Frontal projection | right wrist plain film —
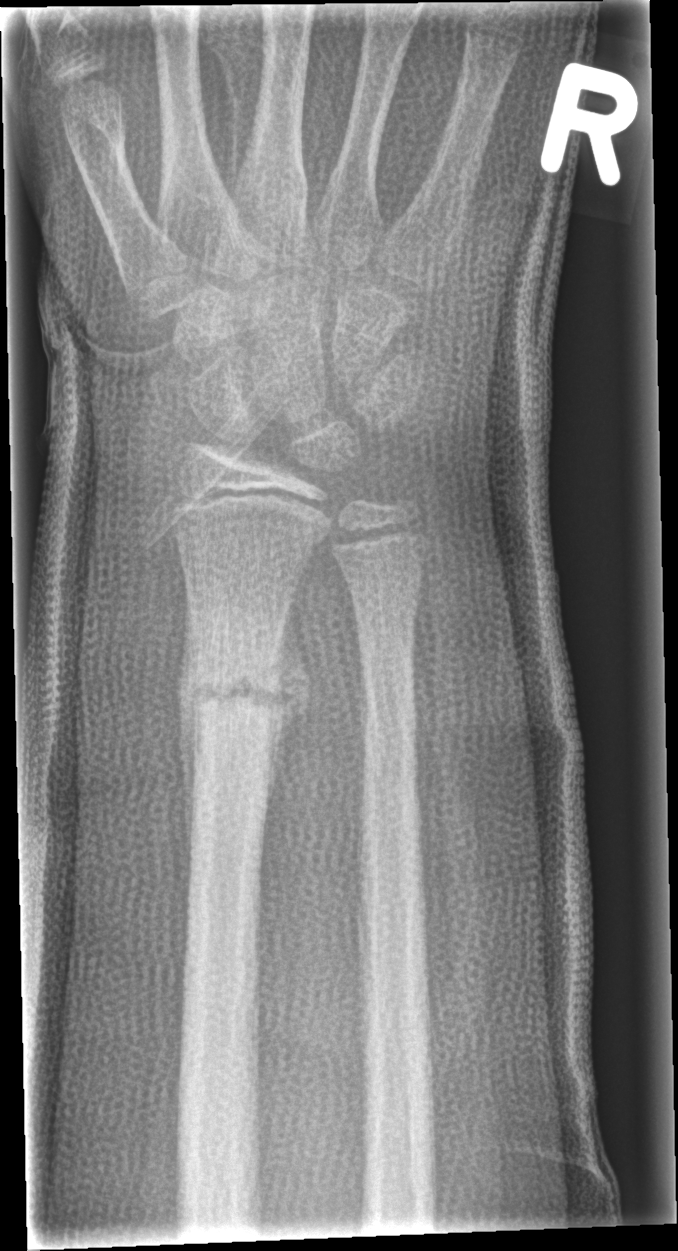 (bounding boxes in image-pixel xyxy)
Q: What is the AO/OTA classification?
A: Fracture classified AO/OTA 23r-M/3.1
Q: Is there periosteal reaction?
A: Two periosteal thickening at (left=262, top=604, right=312, bottom=815); (left=176, top=582, right=202, bottom=875)
Q: Locate any fractures.
A: Fx: (left=183, top=652, right=291, bottom=726)